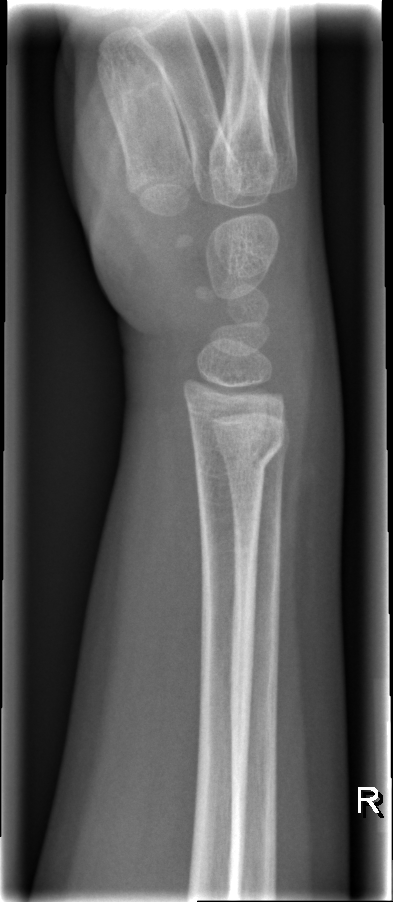

Lateral | R plain radiograph of the wrist | pediatric patient (female, age 4.9) | 393 x 902 px.
(boxes as x1,y1,x2,y2 (top-left / bottom-right, pixel units))
AO classification = 23r-M/2.1
Fracture = 1 @ [187, 418, 288, 487]